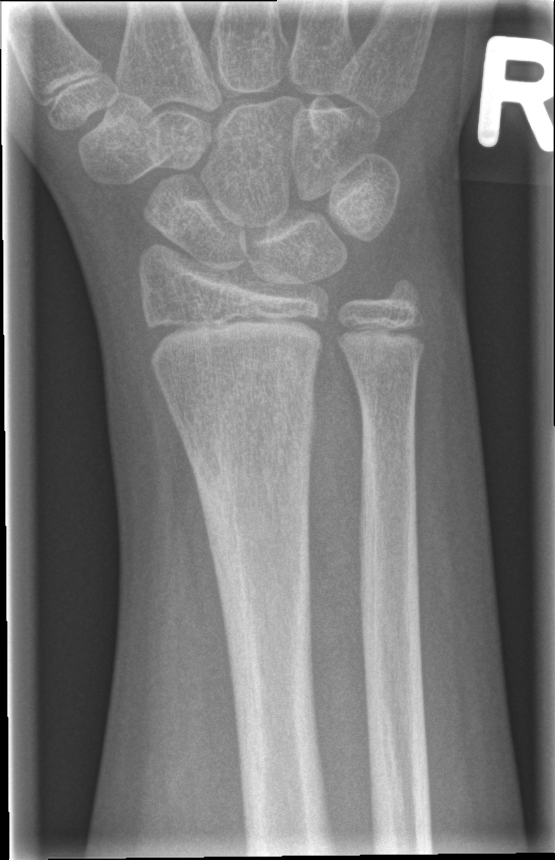

R pediatric wrist radiograph · PA view:
(pixel coordinates, top-left origin, xyxy)
Q: Fracture present?
A: Fx: 187,401,318,612